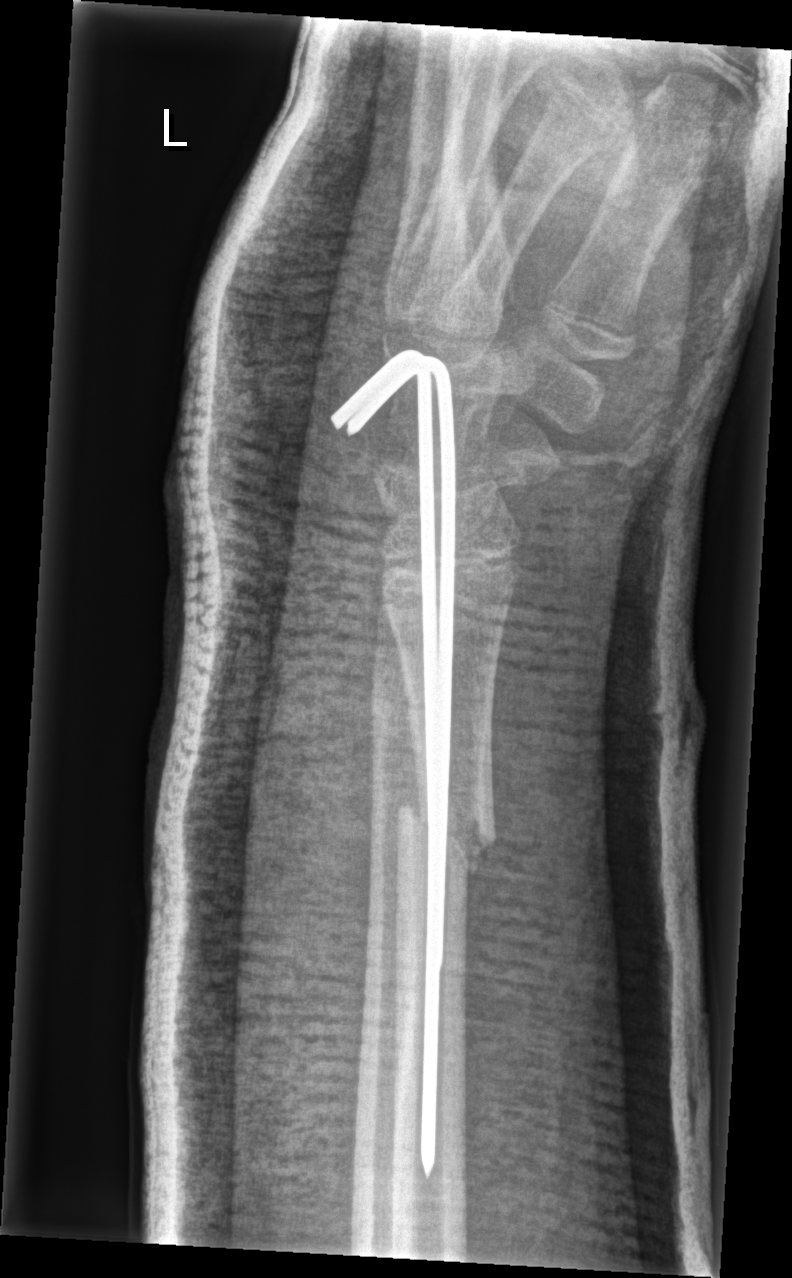

Left wrist XR | lat | age 11.9 y, female | cast present.
Pixel coordinates, top-left origin, xyxy.
Bone fracture: <392,796>-<500,875>.
Hardware — <327,349>-<456,1176>.